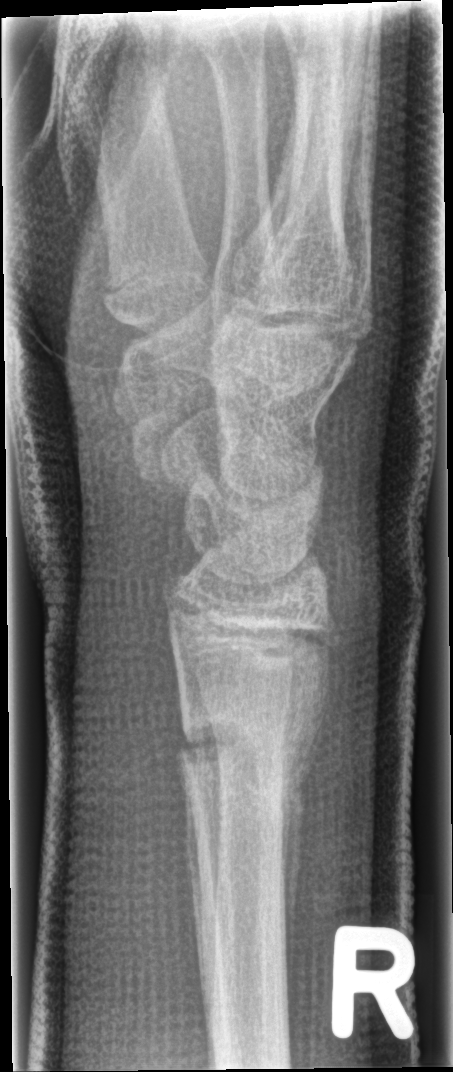 Lat projection; right wrist XR; age 13.2 y, male; imaged through cast:
(pixel coordinates, top-left origin, xyxy)
Q: Locate any periosteal reaction.
A: Periosteal new bone identified at [x1=275, y1=706, x2=327, y2=1008], [x1=180, y1=757, x2=205, y2=986]
Q: AO code?
A: AO code 23r-M/3.1; 23u-E/7
Q: Any fracture seen?
A: One bone fracture at [x1=174, y1=708, x2=305, y2=813]